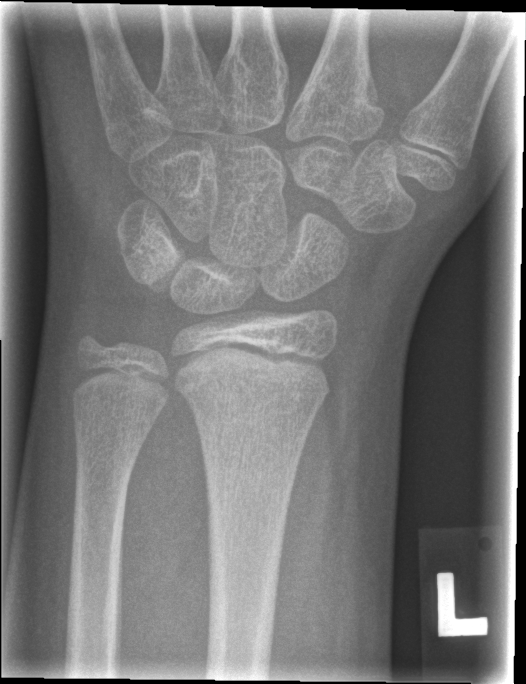 AP view · left wrist radiograph · 9.9y F
• Fracture present but not clearly seen in this view.